Lateral projection; left wrist radiograph; 11.3y M
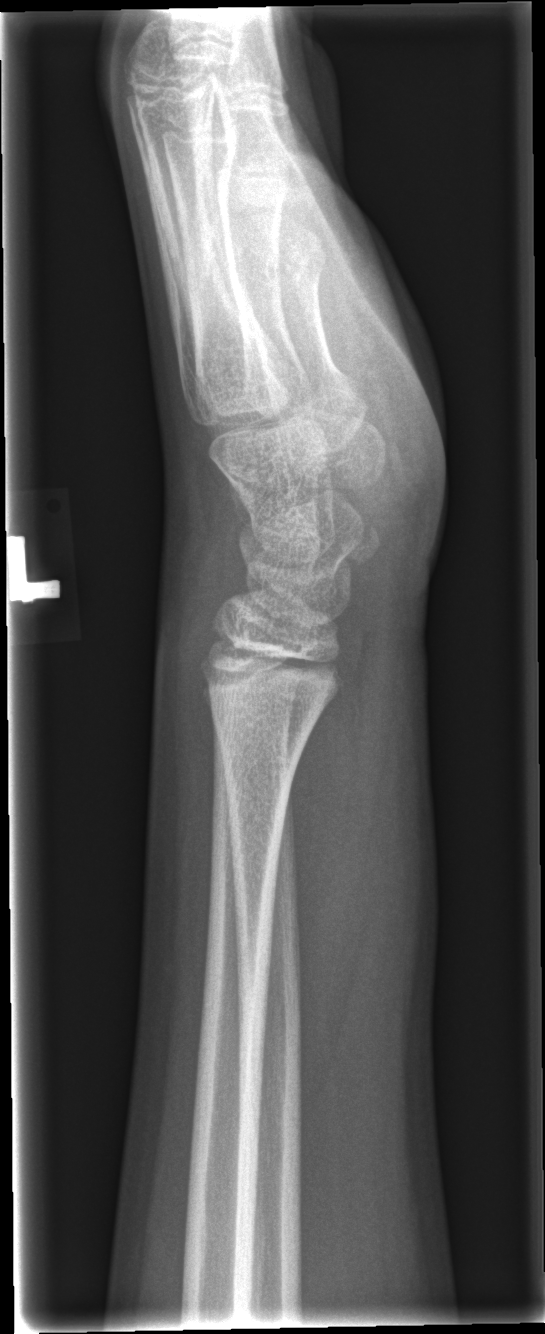 - Fx: none.